AP; Rt pediatric wrist radiograph; 9.1y M; initial study; detector: Siemens.

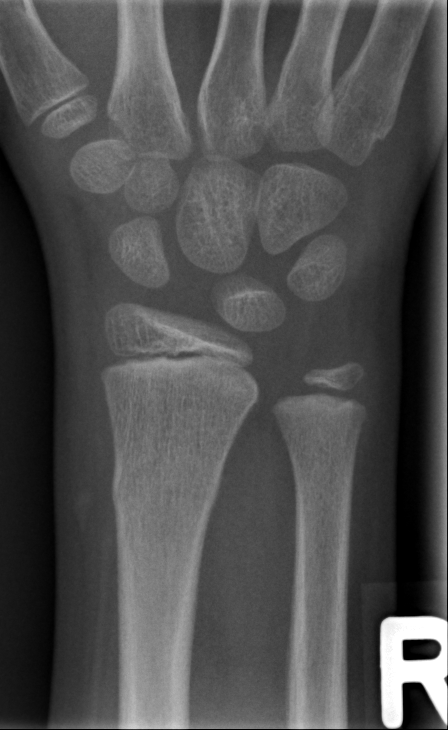

(coordinates are [x1, y1, x2, y2] in image pixels)
Q: What is the AO/OTA classification?
A: AO code 23r-M/2.1
Q: Fracture present?
A: Fx — [106, 454, 225, 520]